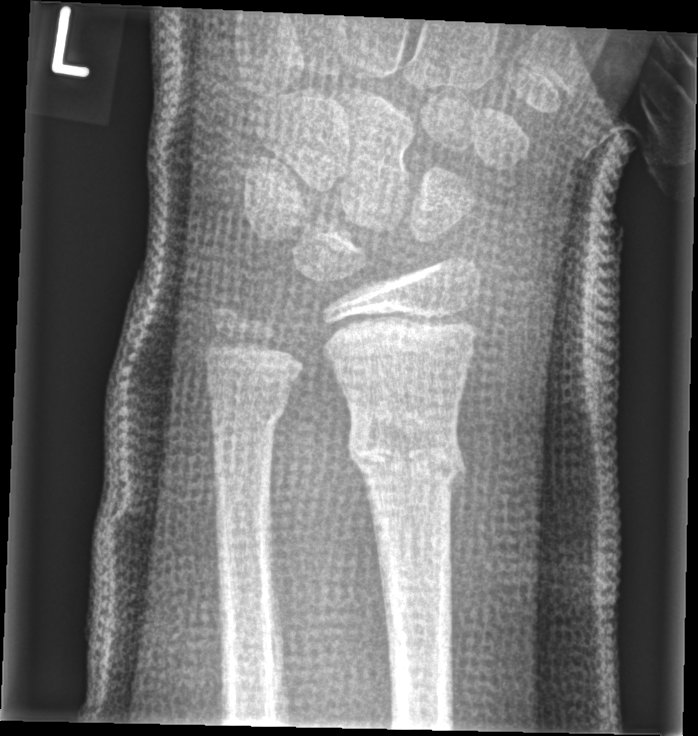
Left plain radiograph of the wrist, PA view, pediatric patient (male, age 10.2), follow-up study, imaged through cast:
FINDINGS — Fracture identified at (344, 400, 469, 498) (205, 383, 290, 431). Fracture classified AO/OTA 23-M/2.1.